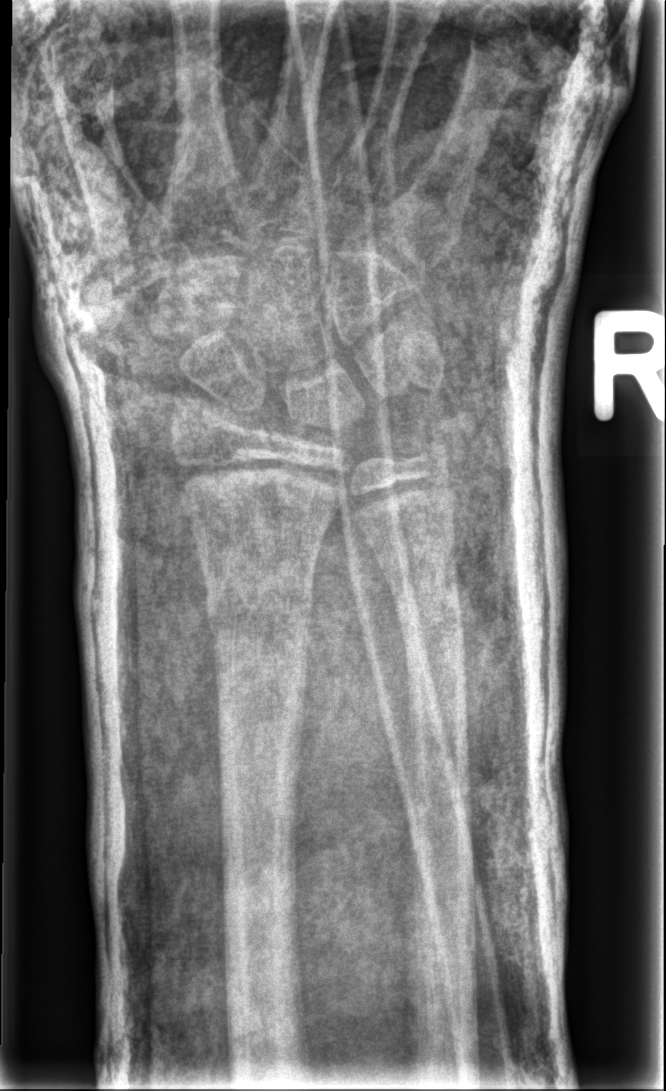
Right wrist plain radiograph of the wrist | posteroanterior | 10-year-old female | subsequent exam | cast present | image width 95.9 mm —
Fx: [x1=202, y1=585, x2=316, y2=649]. Fracture classified AO/OTA 23r-M/3.1.